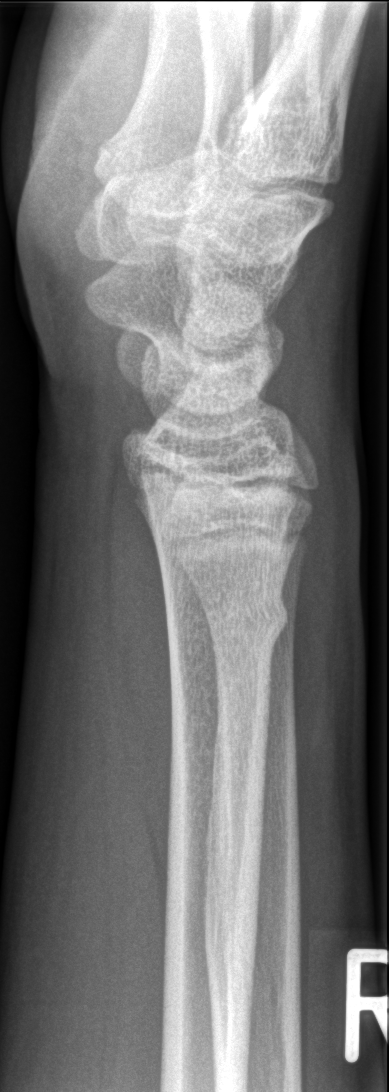 Rt plain radiograph of the wrist | lat projection | 389 x 1092 px.
FINDINGS: Fx — <164,584>-<292,652>.